Left wrist plain film; frontal projection; subsequent exam; 91.6 mm image width: 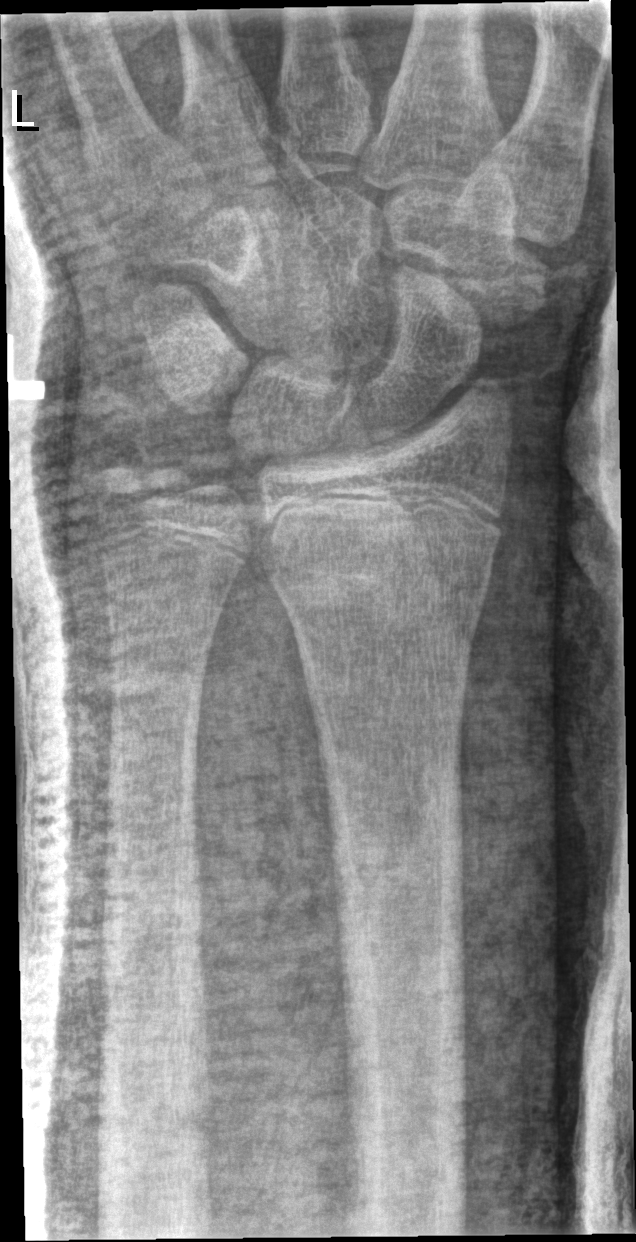
bone fracture = 1 @ <261,489>-<501,629>